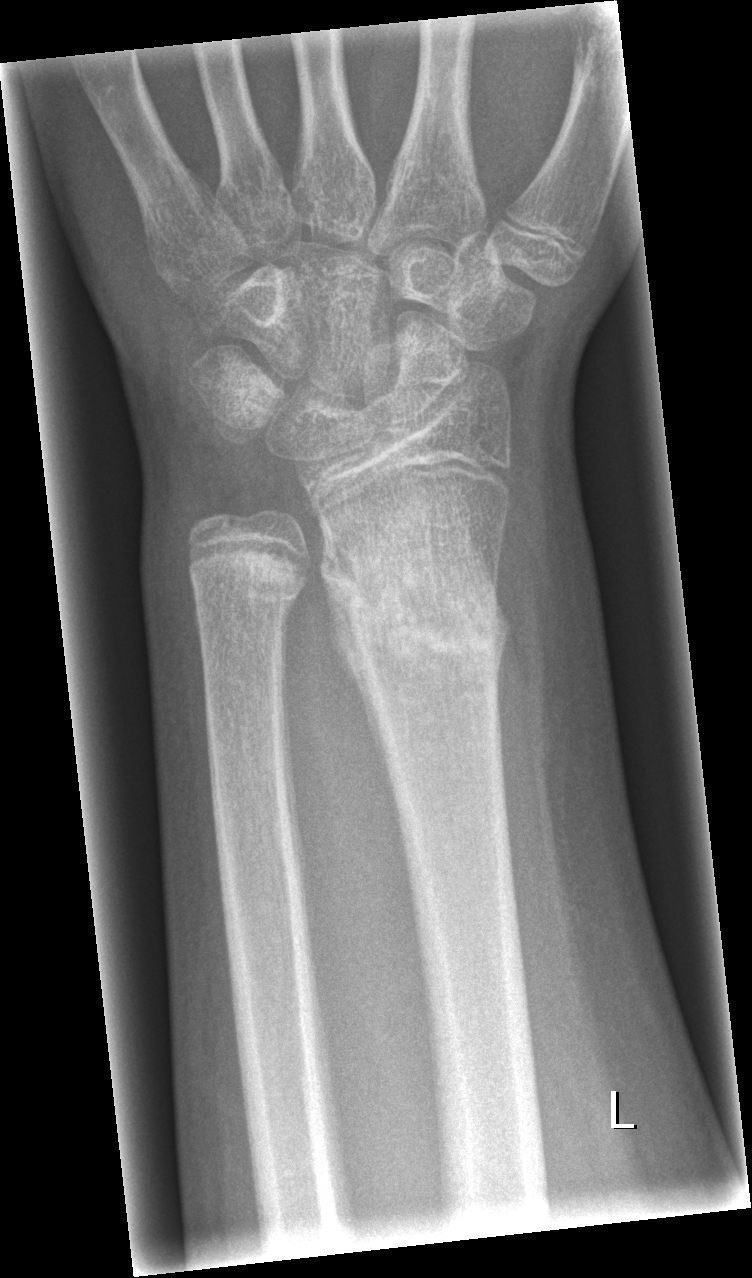

PA projection, L wrist XR:
  osteopenia: present
  periostealreaction: [326, 532, 391, 770] [497, 593, 517, 696]
  fracture: [316, 531, 508, 696] [183, 510, 313, 616]
  ao: 23r-M/2.1; 23u-E/2.1